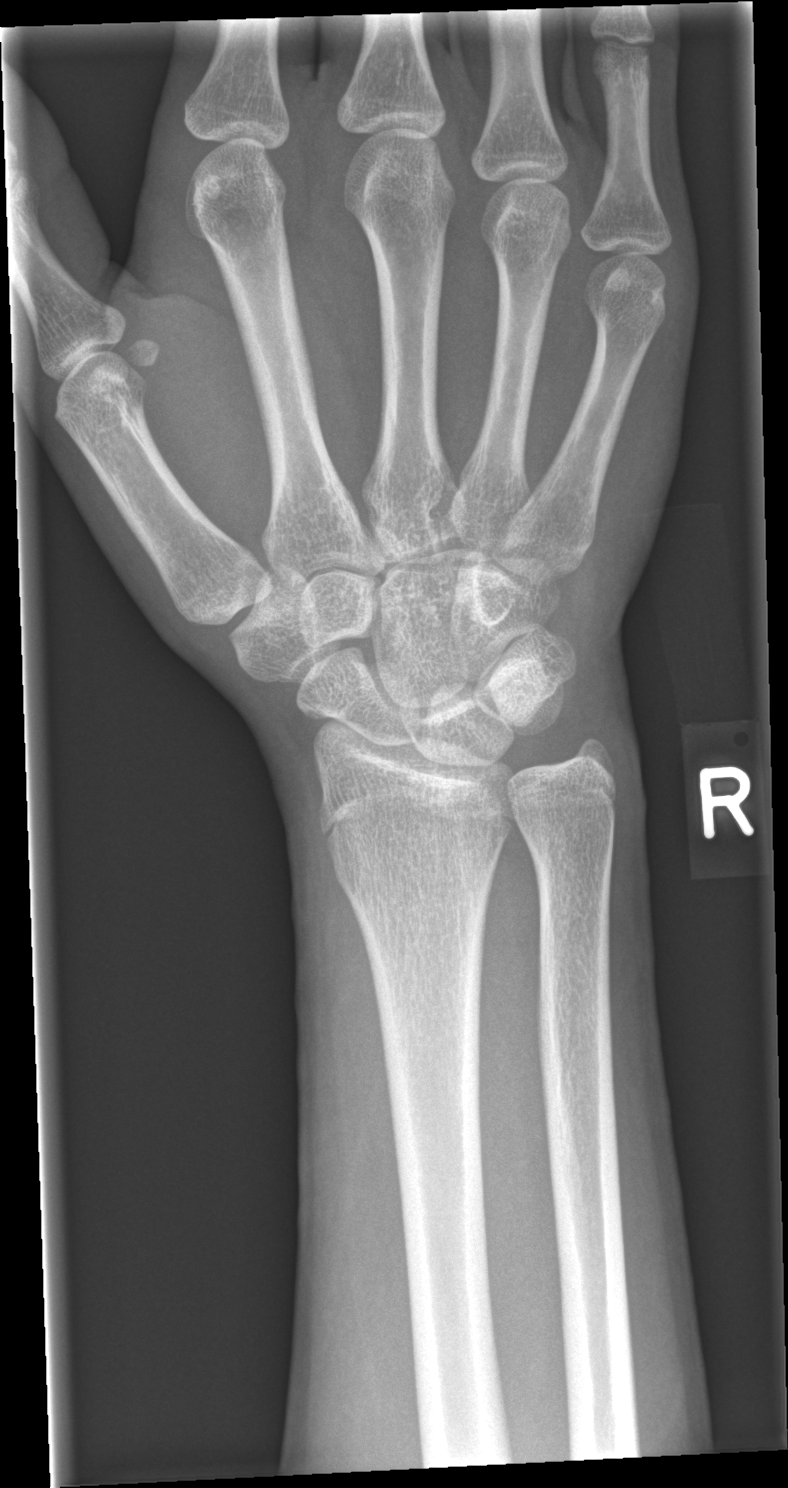
Rt wrist XR | PA | 14.2y F
Findings: Fx: none.